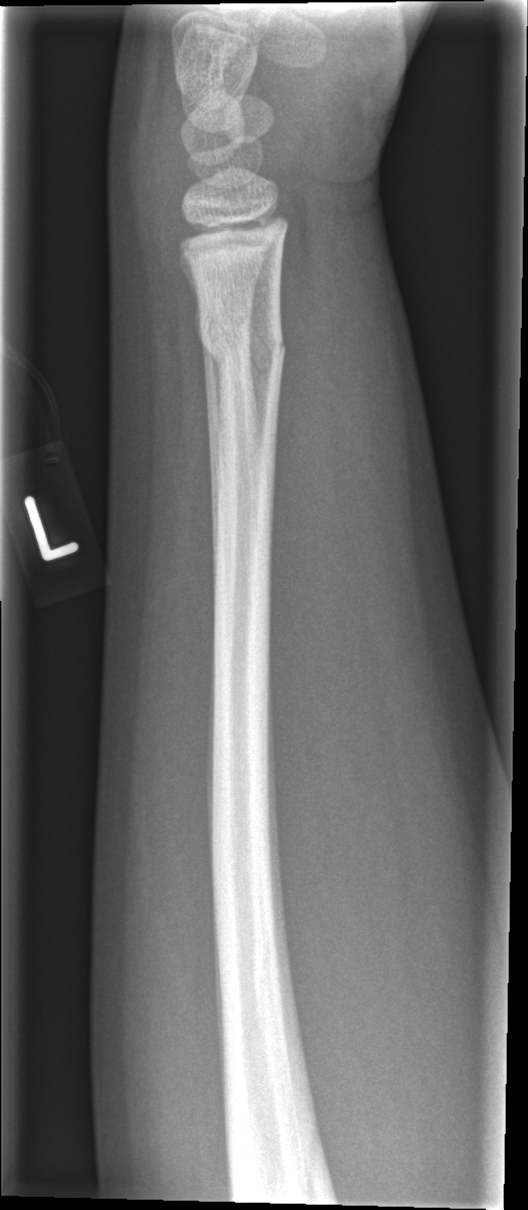

L wrist X-ray, lateral view, pediatric patient (female, age 7.5), image 76.0 mm wide —
Fracture — <193,304>-<288,376>.
AO/OTA classification: 23r-M/3.1.